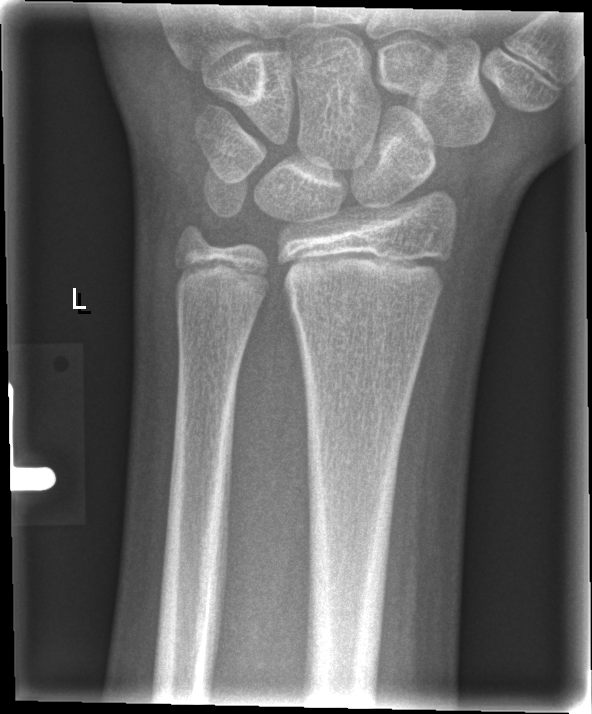

Left wrist XR · PA/AP projection · initial study · image size 592x714:
No Fx annotated.